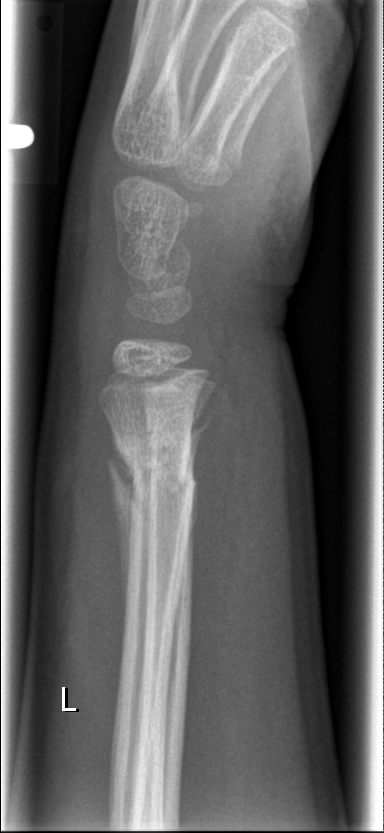

Left wrist X-ray · lateral · subsequent exam · image width 55.3 mm —
(boxes as x1,y1,x2,y2 (top-left / bottom-right, pixel units))
Fx: (105, 426, 206, 522), (138, 402, 208, 459)
Osteopenia: present